Lt wrist X-ray, PA/AP, cast present

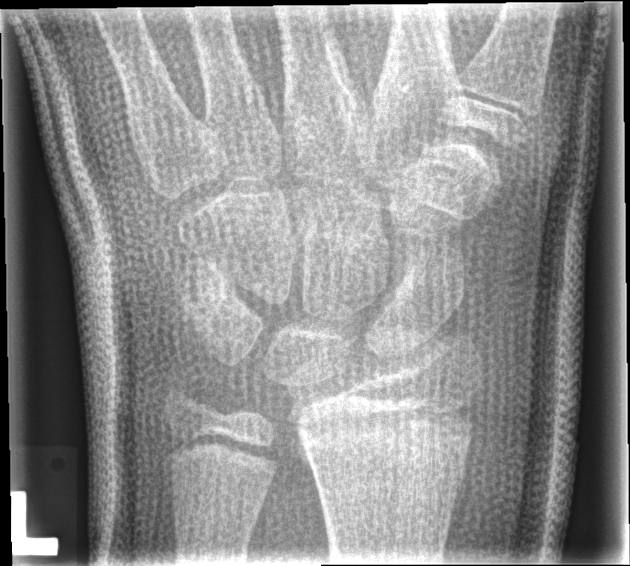 • One Fx at (left=296, top=402, right=476, bottom=489).